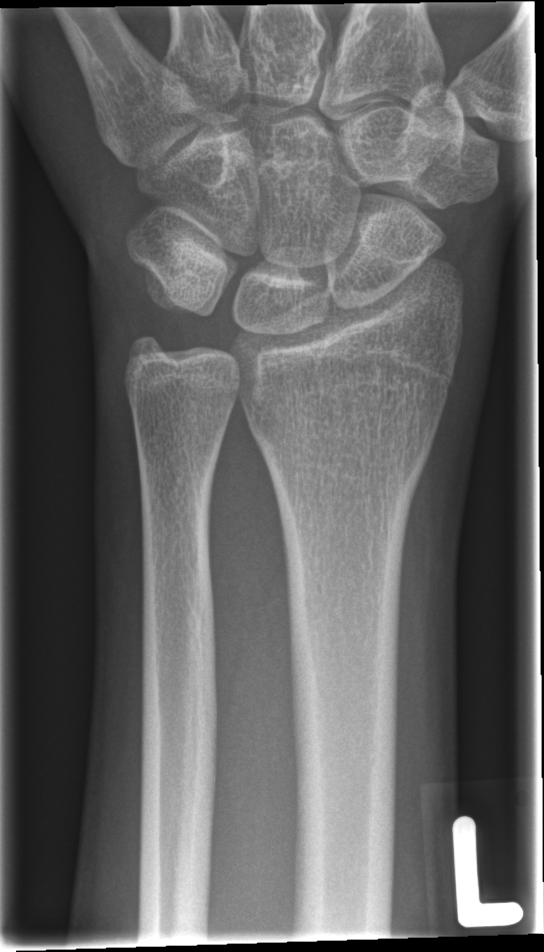
Left wrist plain film, PA projection, 17.6-year-old female, 78.3 mm image width:
{
  "fracture": "none labeled"
}